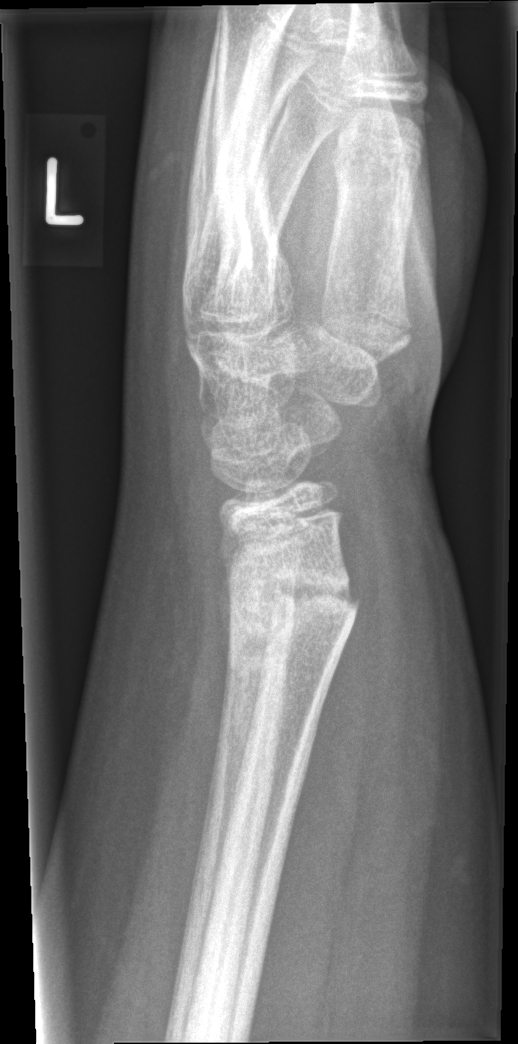

Left wrist plain radiograph of the wrist | lat view | follow-up study | image size 518x1044 —
ao: 23r-M/3.1; 23u-E/7
fracture: (left=219, top=562, right=365, bottom=681)